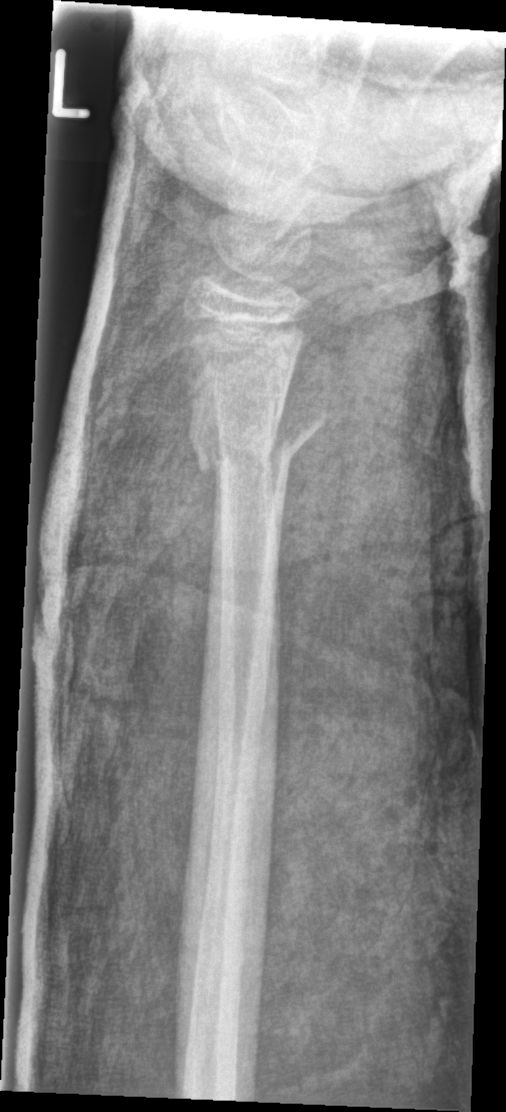
Lat projection; L wrist XR; imaged through cast; image width 72.9 mm —
fracture = [185, 401, 330, 474]